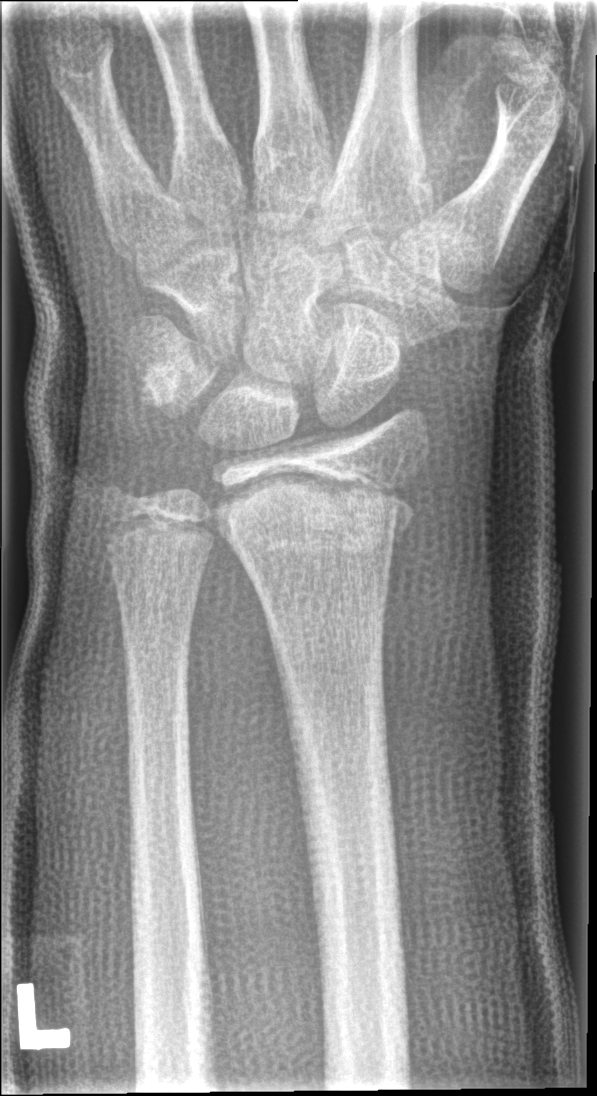

L wrist plain film · PA projection · male, 11.8 yo · cast present · 597 by 1096 pixels.
Q: What is the AO/OTA classification?
A: AO/OTA classification: 23r-E/2.1
Q: Fracture present?
A: Fracture identified at <213,473>-<421,566>